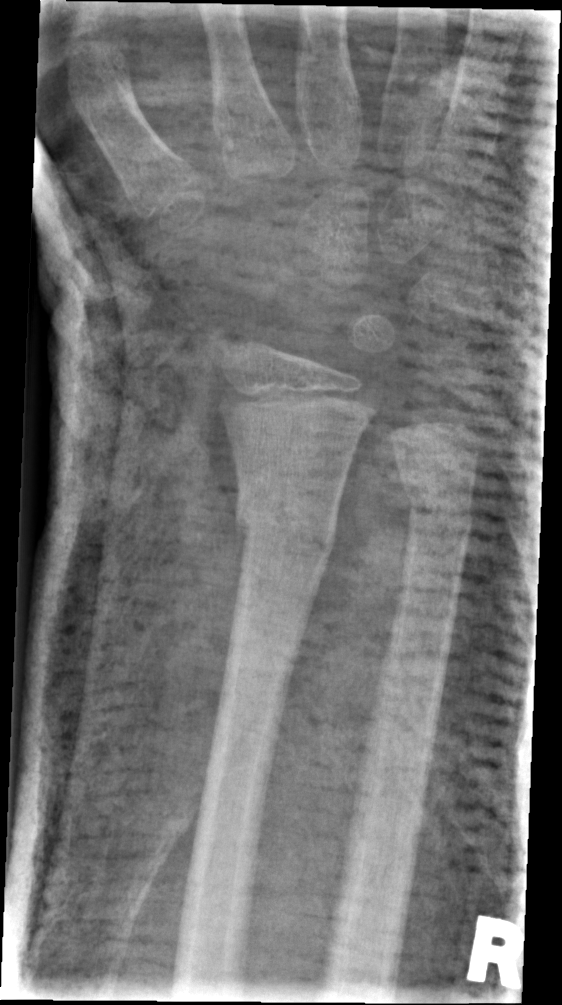 AP view · Rt wrist X-ray · age 6.4 y, boy · in cast · Siemens.
AO classification: 23-M/3.1
fracture: 2 @ bbox(225, 478, 339, 577) bbox(399, 463, 479, 532)